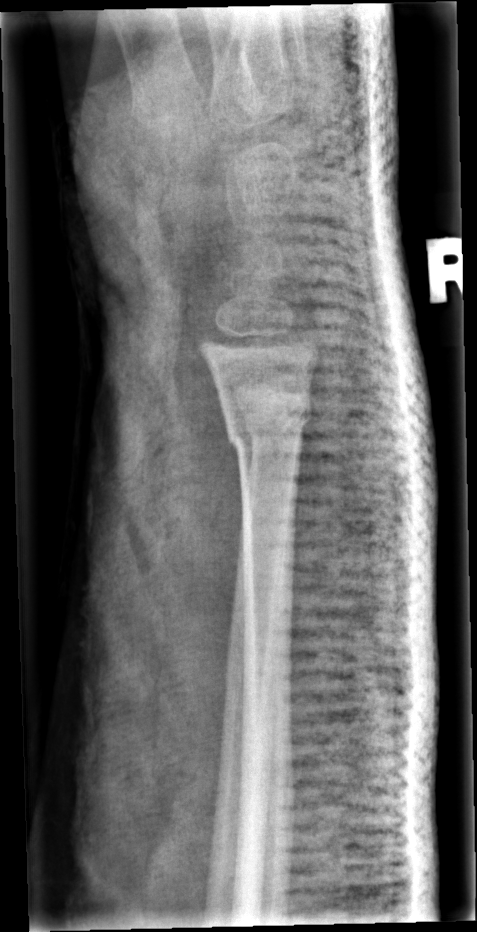
R pediatric wrist radiograph; lat view; 4.2y M.
Fracture identified at [x1=220, y1=389, x2=315, y2=461].